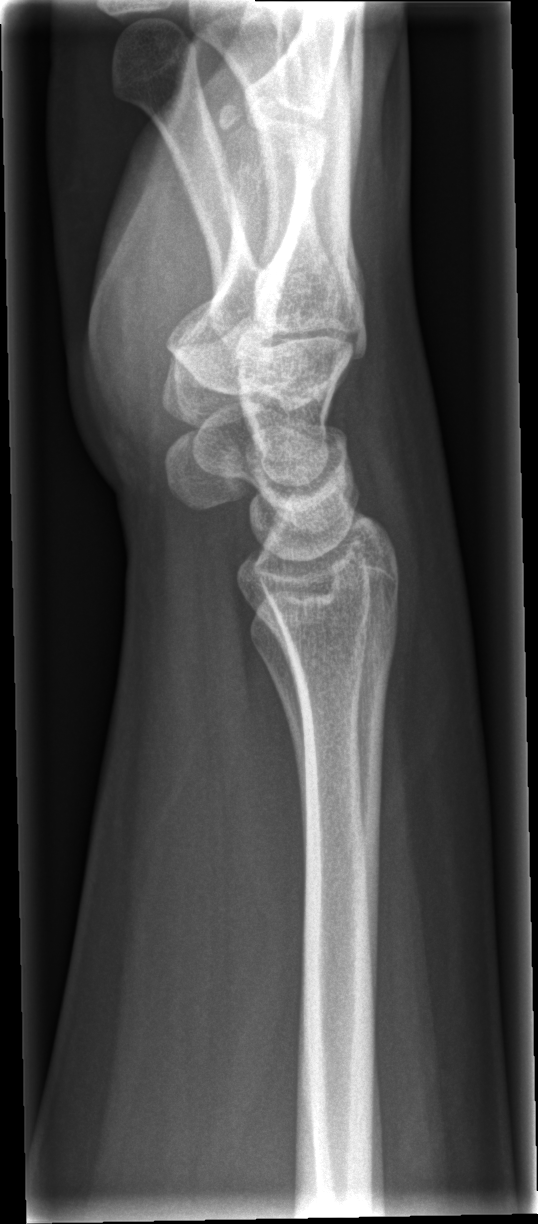 Lat view, Rt plain radiograph of the wrist, 17.6y F, initial study
No fracture bounding box.